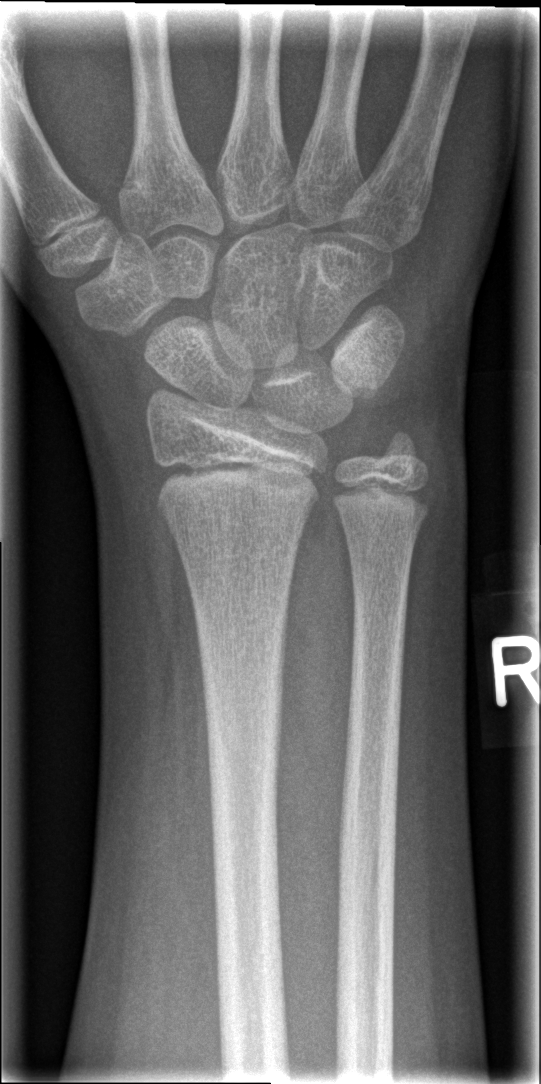
Posteroanterior view · Rt wrist XR · diagnosis uncertain · 541x1084 —
FINDINGS — Fracture: none labeled.